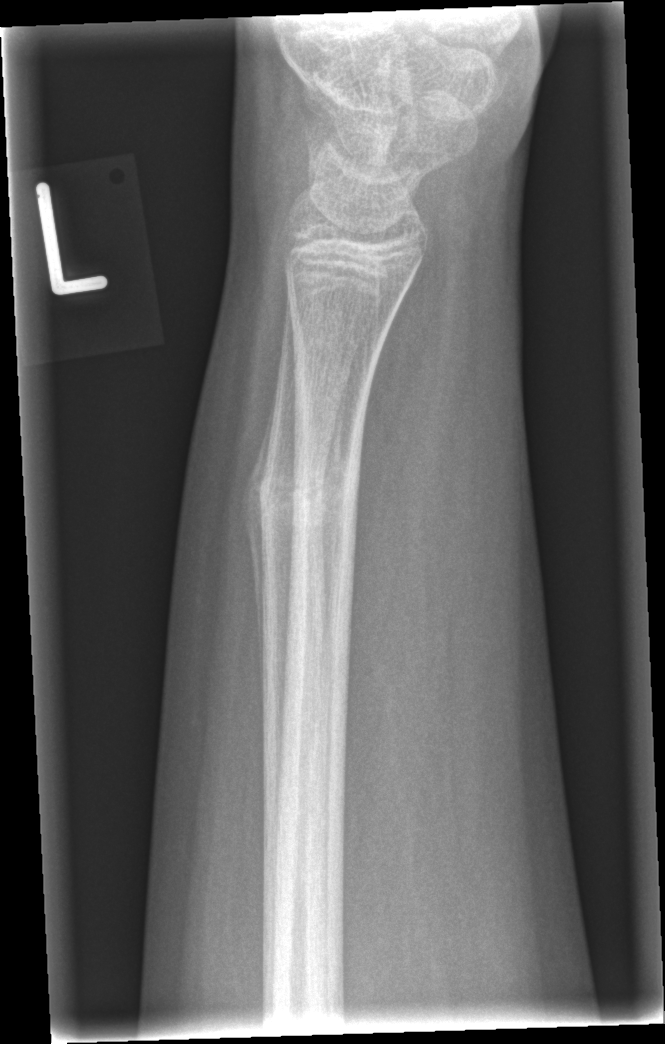 Lt wrist XR; lateral; age 13.1 y, girl; image width 95.8 mm.
{"_coords": "bounding boxes in image-pixel xyxy", "ao": "23u-M/3.1", "osteopenia": "present", "periostealreaction": "2 @ 241,381,278,687 | 322,368,351,615", "fracture": "252,458,339,545"}